PA view · L pediatric wrist radiograph · age 9.7 y, male · imaged through cast · detector: Siemens · 85.8 mm image width · 596x1104

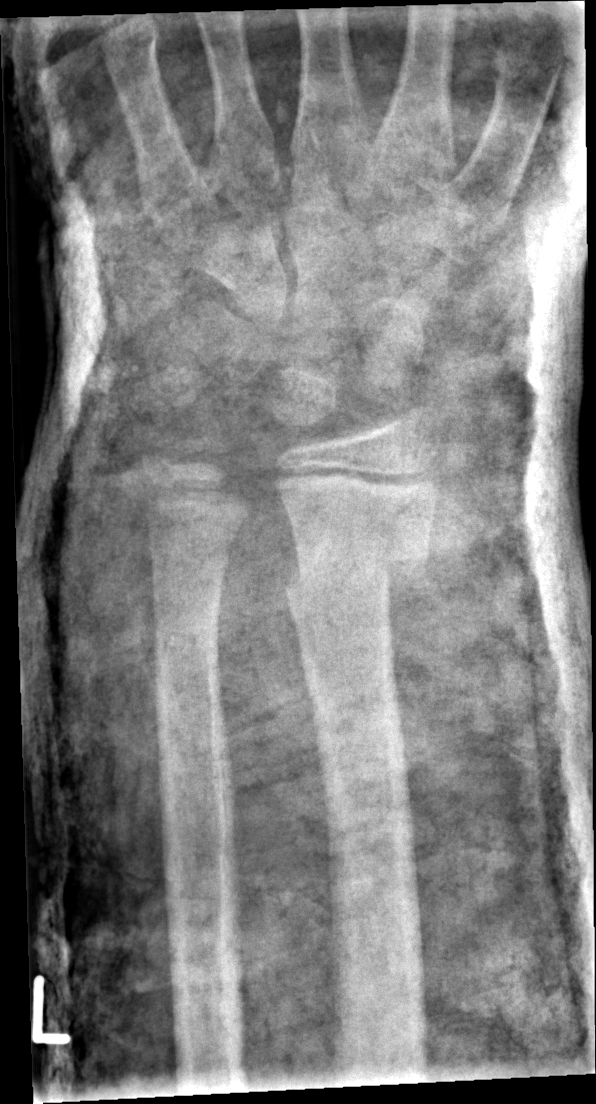
AO classification: 23r-M/3.1; 23u-E/7
Bone fracture: (281, 536, 436, 612)